Lateral projection; Lt wrist X-ray; follow-up; 456x796 —
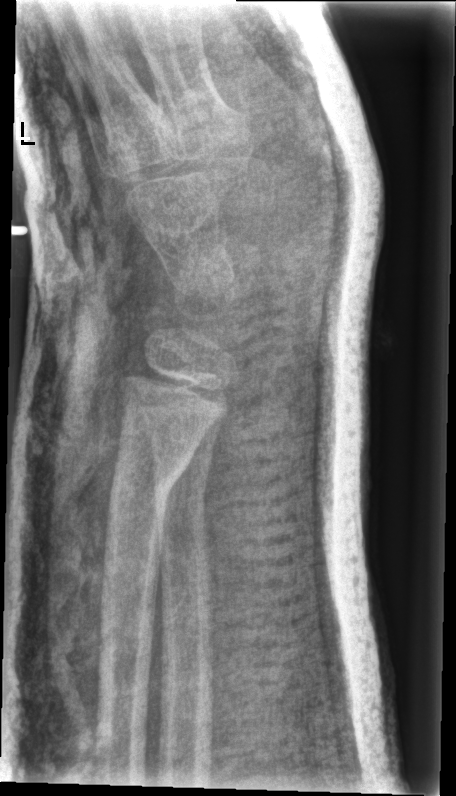

FINDINGS: (pixel coordinates, top-left origin, xyxy) Fx — (left=105, top=452, right=192, bottom=507). AO code 23r-M/2.1.